Right wrist plain film | lateral projection | male, 12.1 yo | subsequent exam | cast present
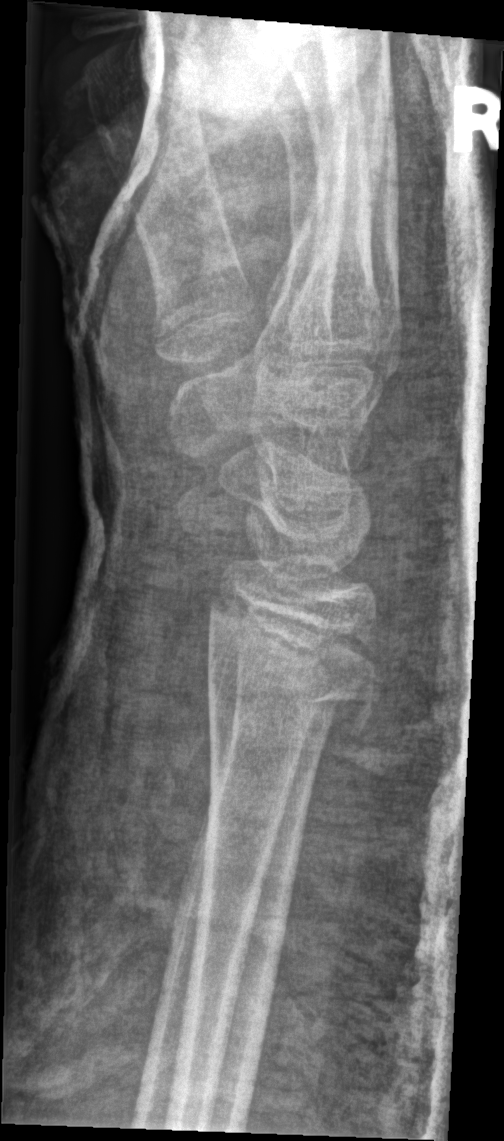

• Pixel coordinates, top-left origin, xyxy.
• Fracture identified at bbox(200, 644, 391, 747).
• AO code 23r-M/3.1.